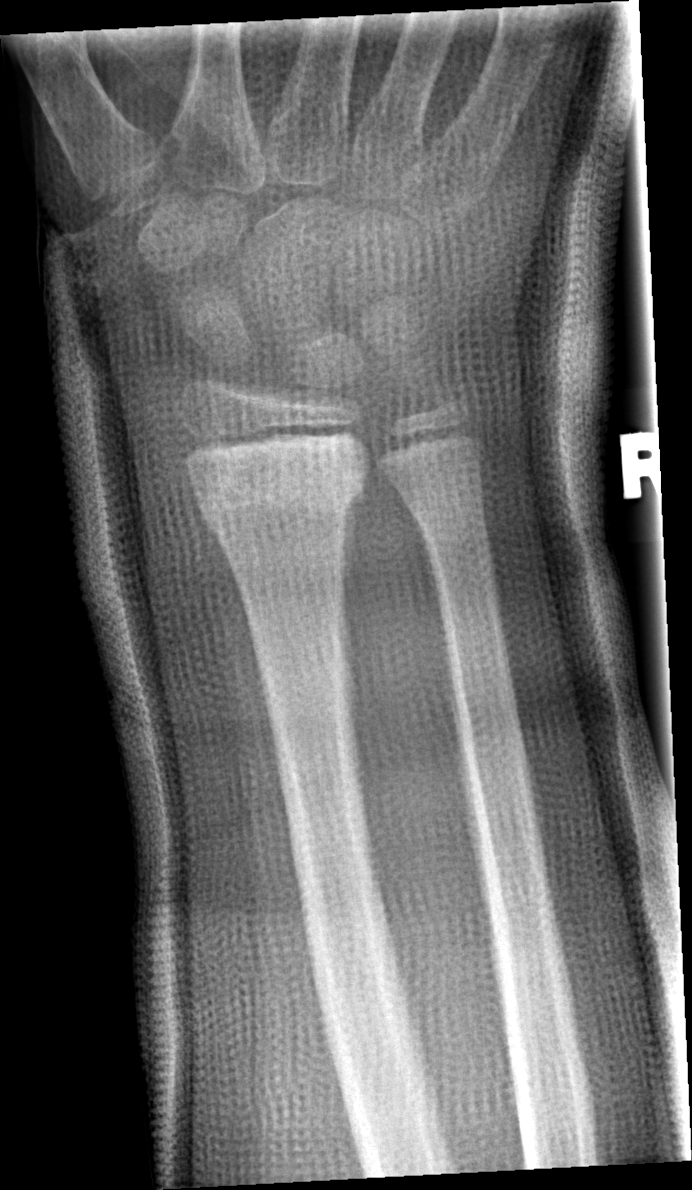
Right plain radiograph of the wrist; AP view; 8.5y M; imaged through cast; image size 692x1190 —
(coordinates are [x1, y1, x2, y2] in image pixels)
Bone fracture: 2 @ [x1=180, y1=432, x2=373, y2=537] [x1=406, y1=490, x2=493, y2=556]
AO classification: 23r-M/3.1; 23u-M/2.1